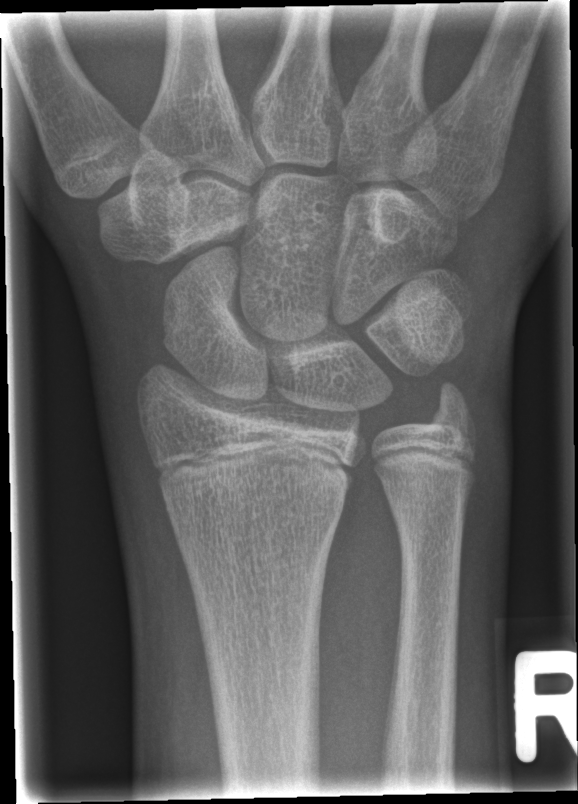

Right plain radiograph of the wrist | PA/AP projection | presentation radiograph —
FINDINGS: Fx: none.